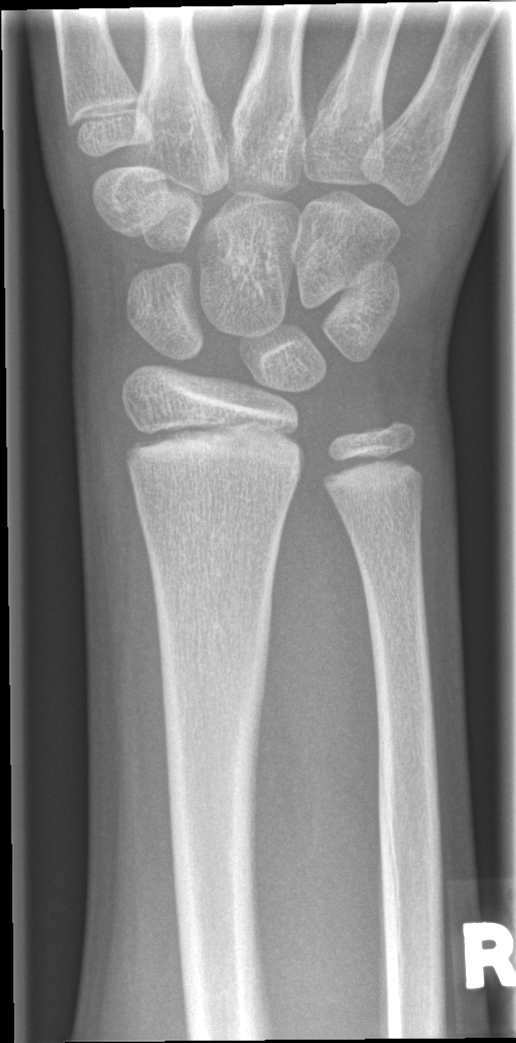

PA/AP projection · right plain radiograph of the wrist · 516 x 1043 px
(coordinates are [x1, y1, x2, y2] in image pixels)
Fracture: 1 @ [120, 421, 304, 486]